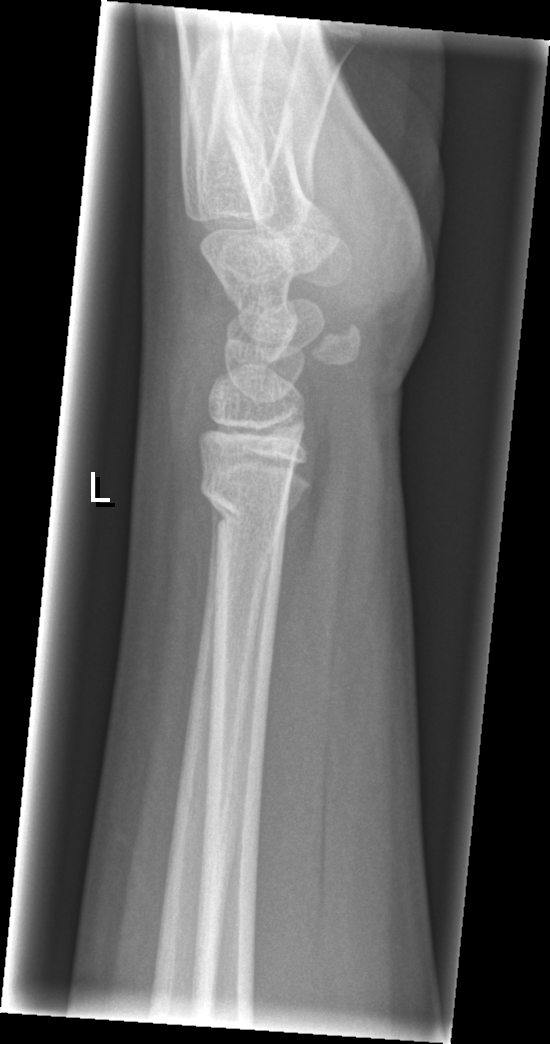 Left wrist plain radiograph of the wrist; lat projection; 10.2-year-old girl; 550 x 1044 px
Fracture classified AO/OTA 23-M/2.1. Fx — <194,463>-<292,523> <211,493>-<306,531>.